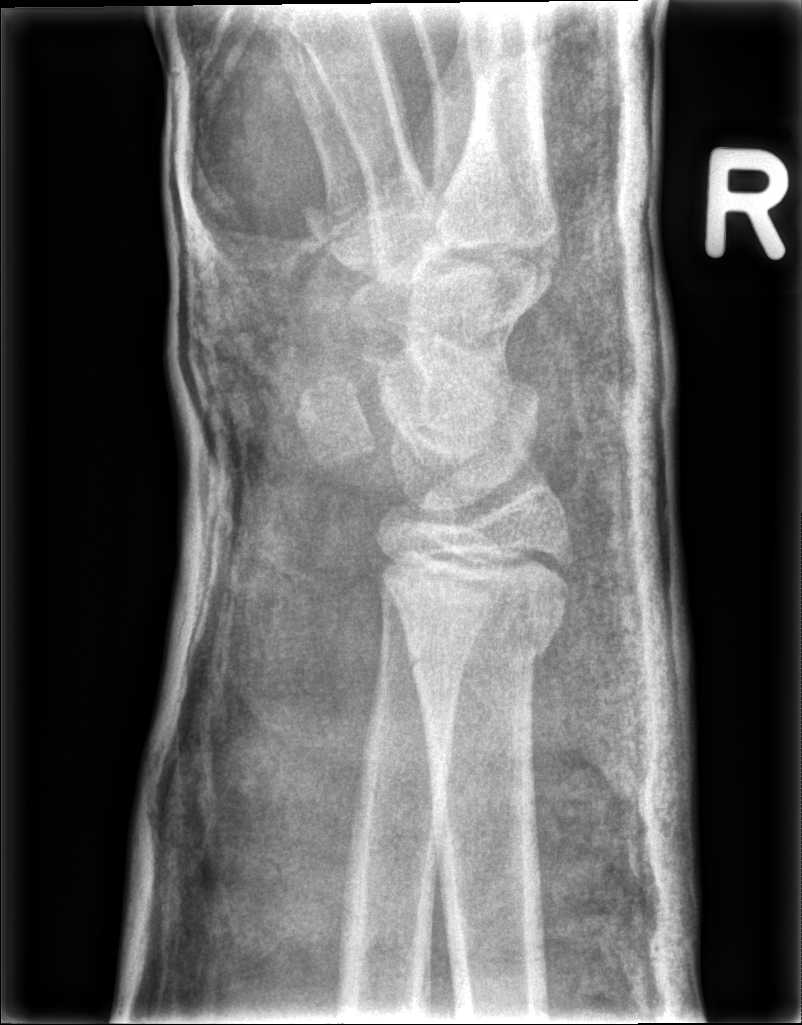 Lateral | right wrist XR | cast present
* Coordinates are [x1, y1, x2, y2] in image pixels.
* Fracture: 406,611,562,683.
* Fracture classified AO/OTA 23r-M/3.1.